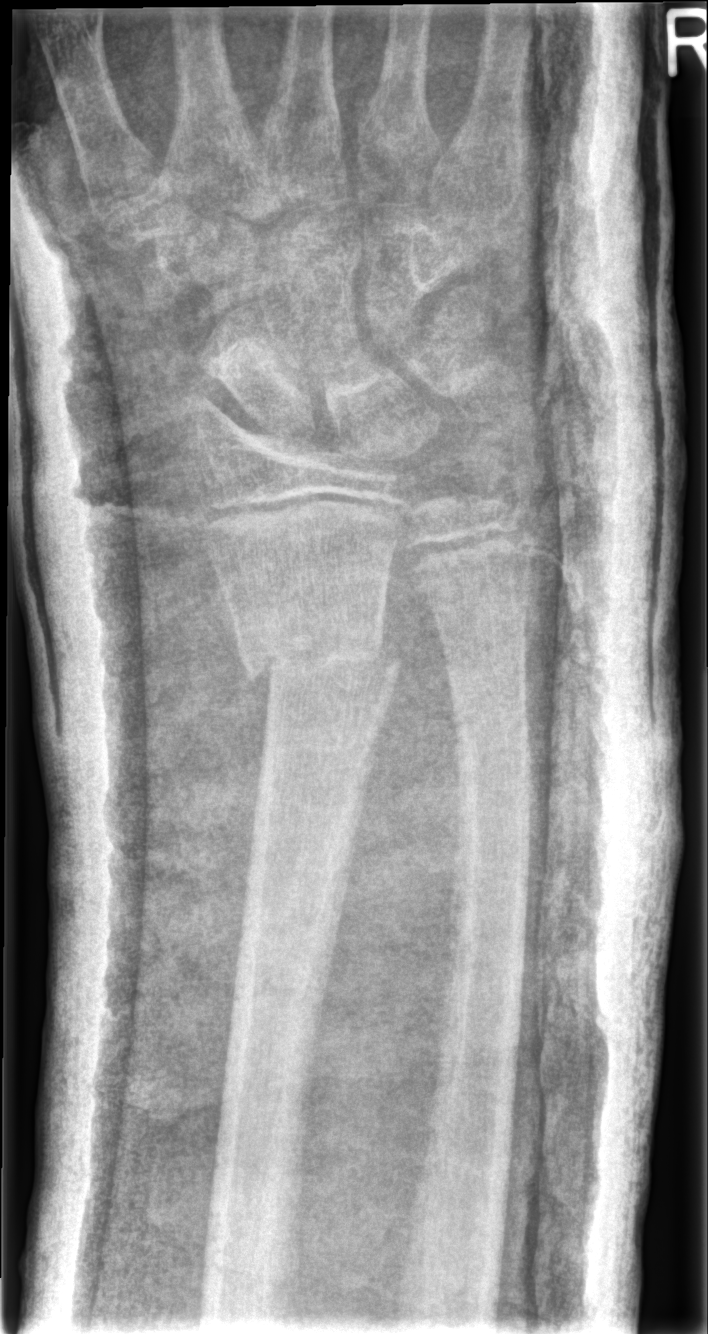
Posteroanterior view, right plain radiograph of the wrist, follow-up study, imaged through cast —
AO/OTA: 23r-M/3.1; 23u-M/2.1; 23u-E/7
Fx: 1 @ (left=236, top=628, right=406, bottom=689)